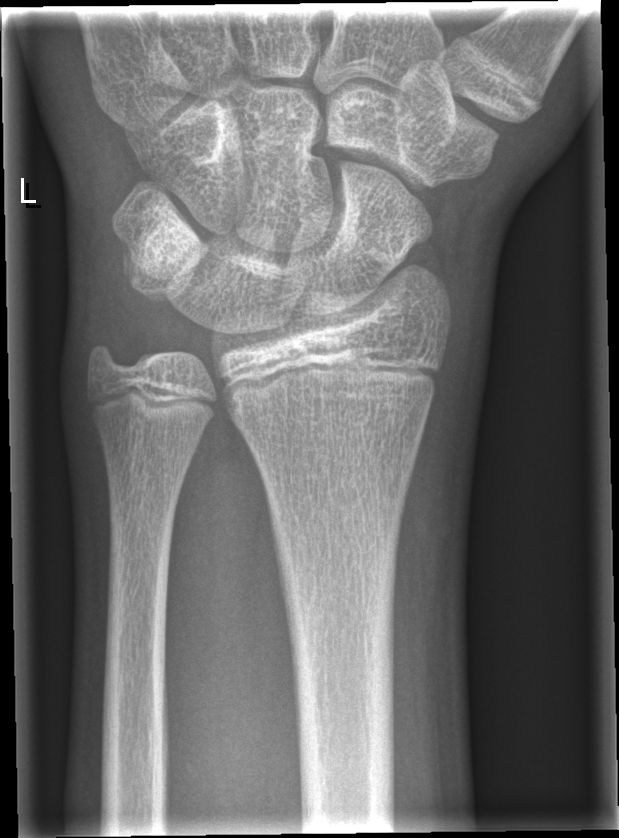

Frontal view · left wrist radiograph · index exam · 619 x 838 px —
Fx = none labeled